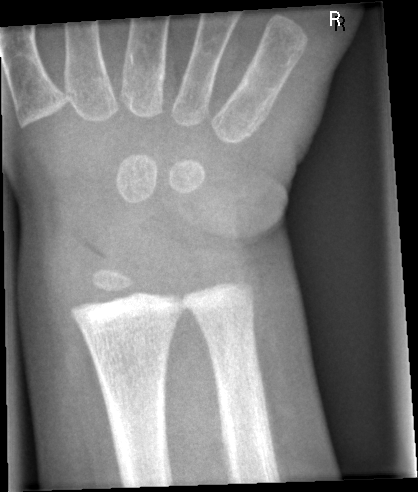
PA/AP | right wrist X-ray | index exam
bone fracture = none labeled